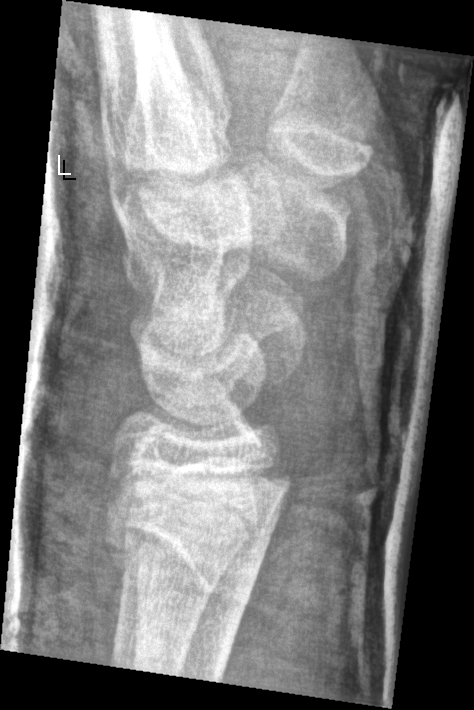
Left wrist X-ray, lat projection, image 68.3 mm wide.
Pixel coordinates, top-left origin, xyxy.
AO/OTA classification: 23r-M/3.1; 23u-E/7.
One fracture at 102,494,267,602.